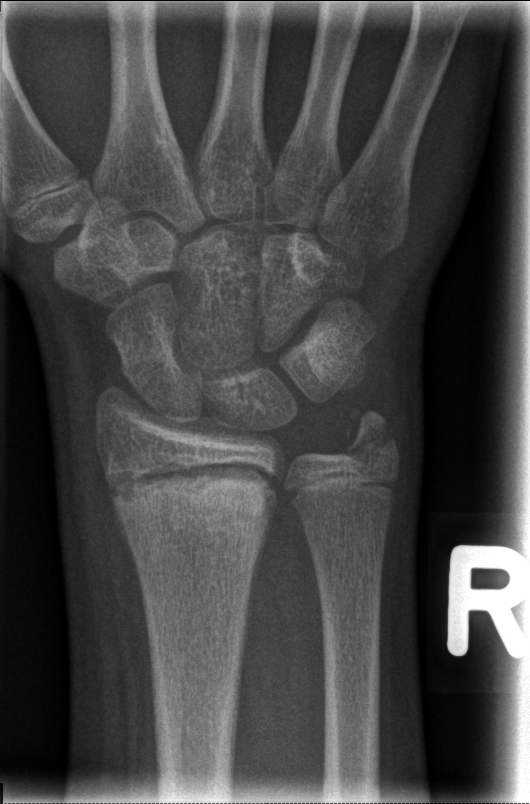
PA projection; right wrist XR; image size 530x804:
Bone fracture: 100,454,281,545 | 338,405,400,466.